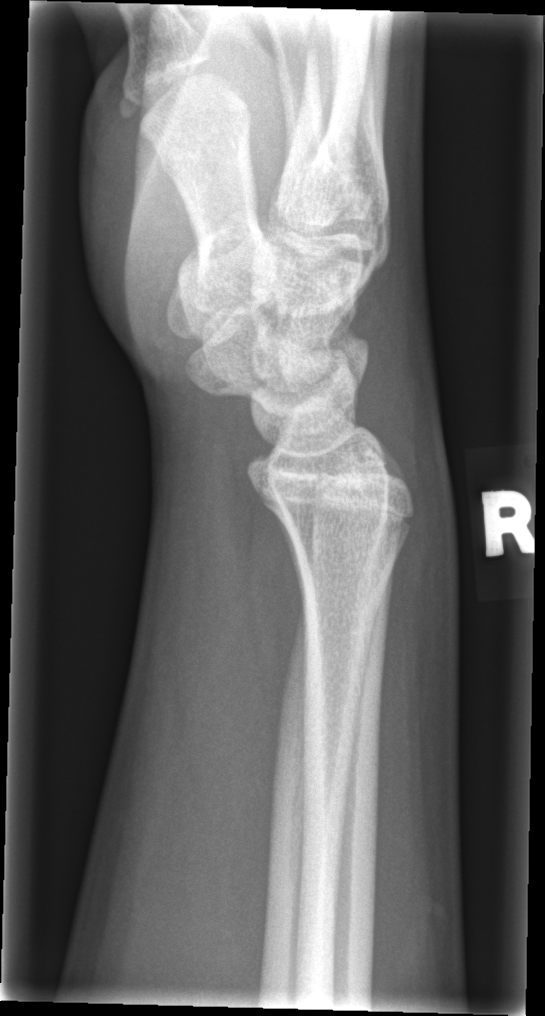

Rt plain radiograph of the wrist · lateral · initial study.
Q: Is there a fracture?
A: No fracture bounding box